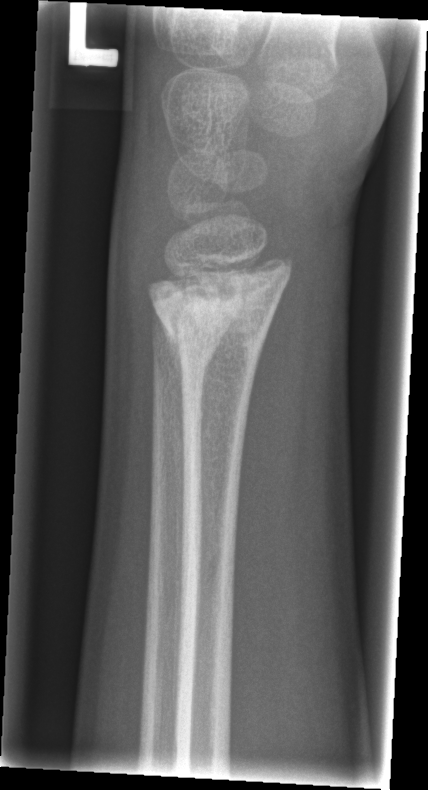 Lateral view · L wrist XR · pediatric patient (boy, age 6.8).
FINDINGS: Fx — (left=146, top=243, right=296, bottom=360). Periosteal reaction: (left=154, top=307, right=185, bottom=419). AO code 23-M/3.1.